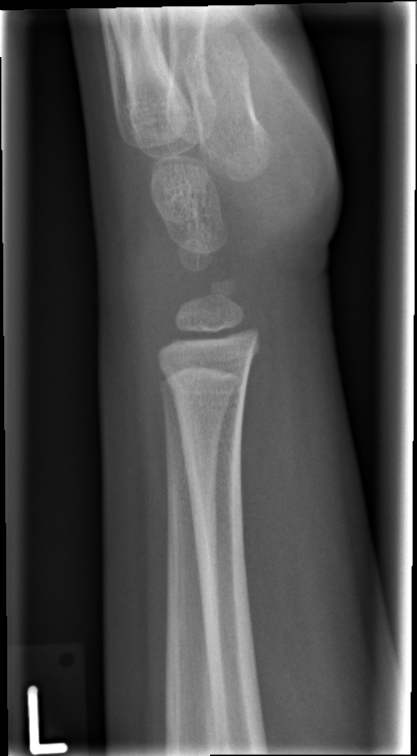
Lateral · Lt wrist XR · findings marked uncertain by the reading radiologist:
Pixel coordinates, top-left origin, xyxy.
Bone fracture: [x1=155, y1=353, x2=251, y2=405].
AO code 23r-M/2.1.